Frontal view · Rt wrist XR · pediatric patient (boy, age 11.1) —

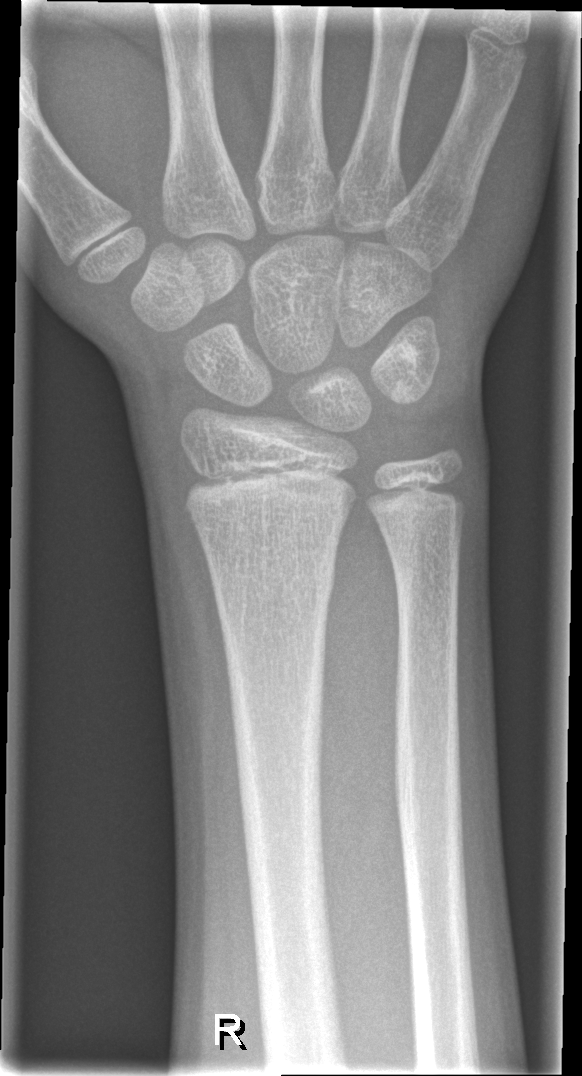 {
  "fracture": "1 @ bbox(212, 555, 338, 636)"
}